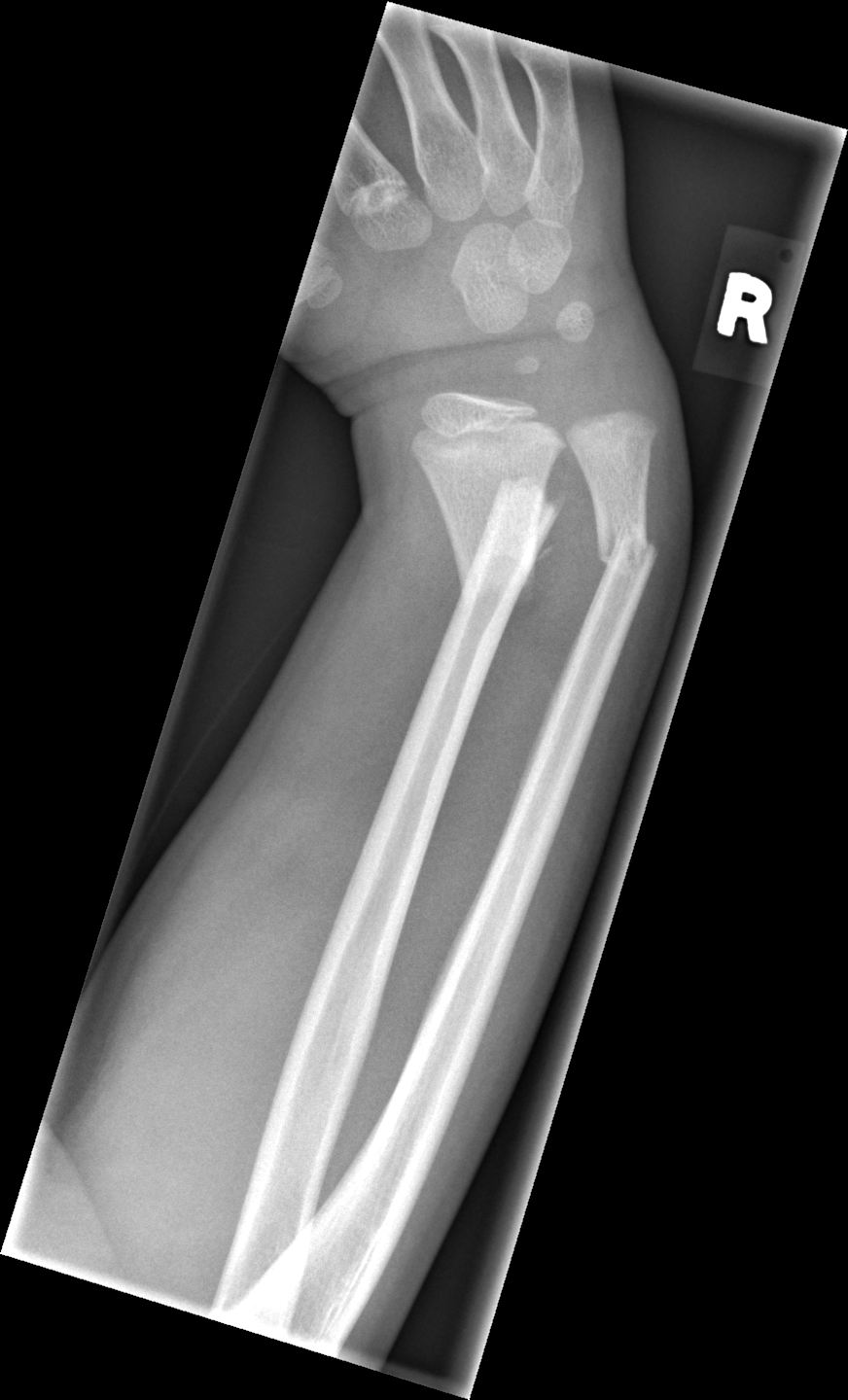 R wrist radiograph, PA projection, age 7.4 y, male, acquired on Siemens.
(coordinates are [x1, y1, x2, y2] in image pixels)
Q: Any fracture seen?
A: Two fractures at [x1=456, y1=473, x2=566, y2=607] [x1=592, y1=510, x2=660, y2=584]
Q: What is the AO/OTA classification?
A: AO code 23-M/3.1